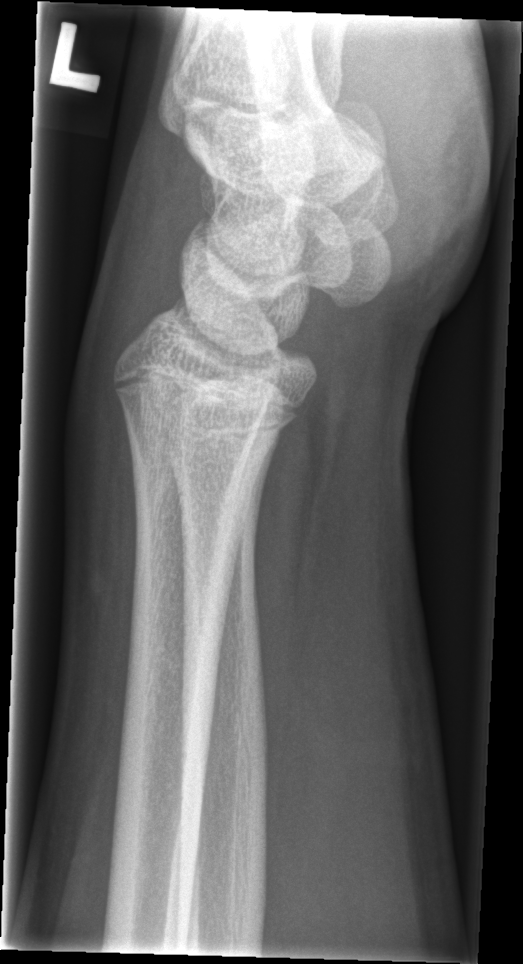

L wrist X-ray, lat projection, 523 by 964 pixels.
• Fracture: none labeled.